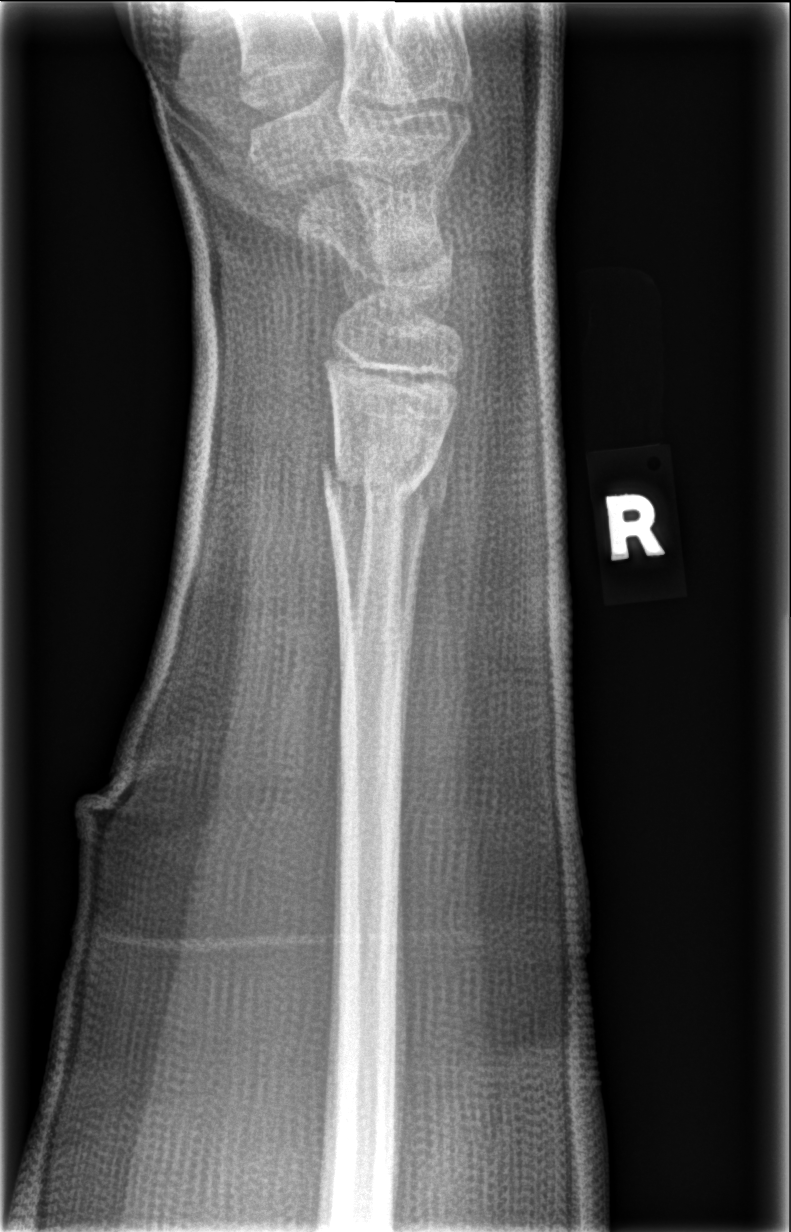 Lateral | right wrist radiograph | male, 11.2 yo.
Fx identified at bbox(316, 441, 430, 518) bbox(359, 456, 450, 522). AO code 23-M/3.1.